Plain radiograph of the wrist, frontal projection, girl, 9.6 yo, follow-up study —
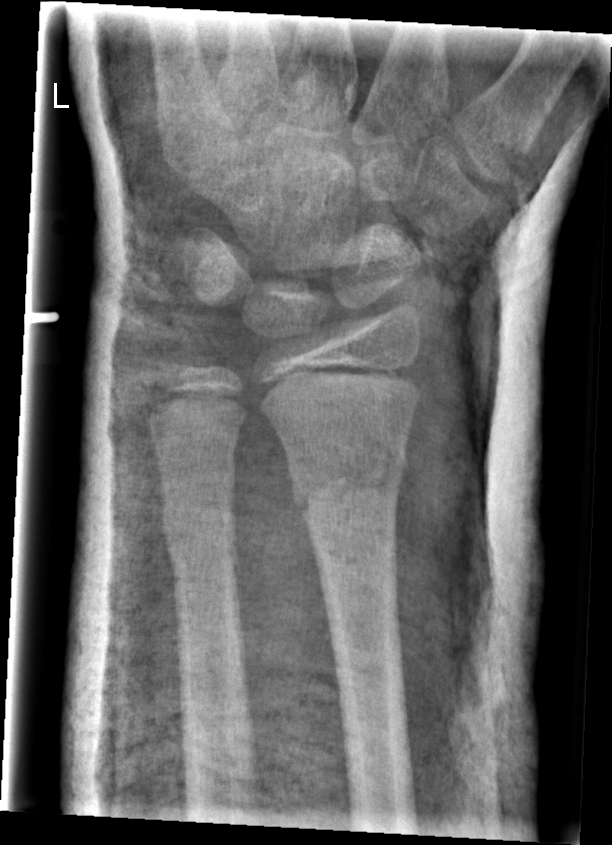

* Coordinates are [x1, y1, x2, y2] in image pixels.
* Bone fracture: bbox(286, 433, 412, 521); bbox(157, 492, 243, 563).